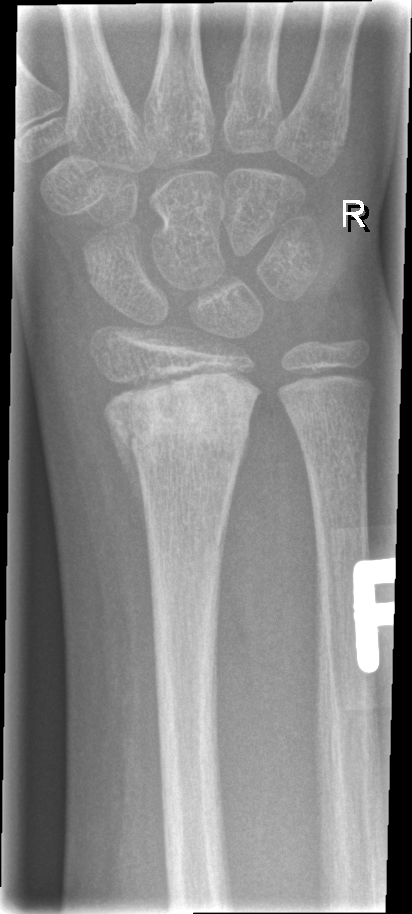 Rt wrist X-ray | PA/AP projection | follow-up.
(pixel coordinates, top-left origin, xyxy)
Fx = 104 374 261 454
AO classification = 23r-M/3.1
periosteal reaction = 106 417 148 552
osteopenia = present